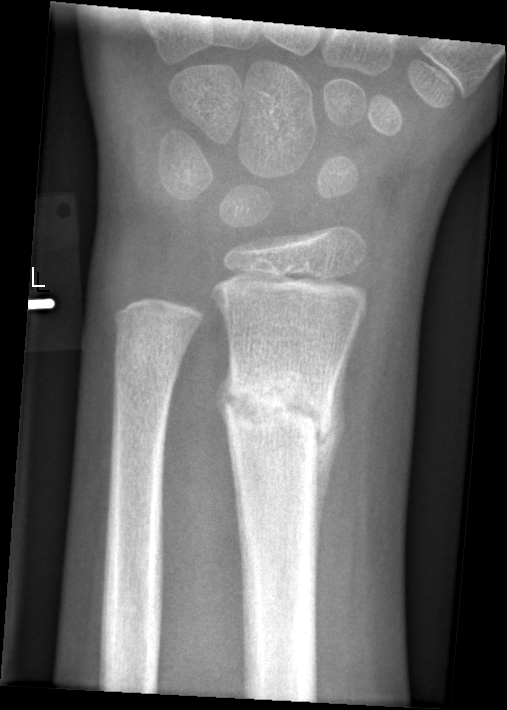

Left plain radiograph of the wrist, posteroanterior projection, 6.5y M, acquired on Siemens, 507 x 710 px:
Fracture classified AO/OTA 23r-M/3.1; 23u-M/2.1. Two periosteal new bone at bbox(311, 309, 364, 585); bbox(213, 346, 239, 462). Two bone fractures at bbox(217, 365, 338, 460), bbox(107, 318, 186, 387).